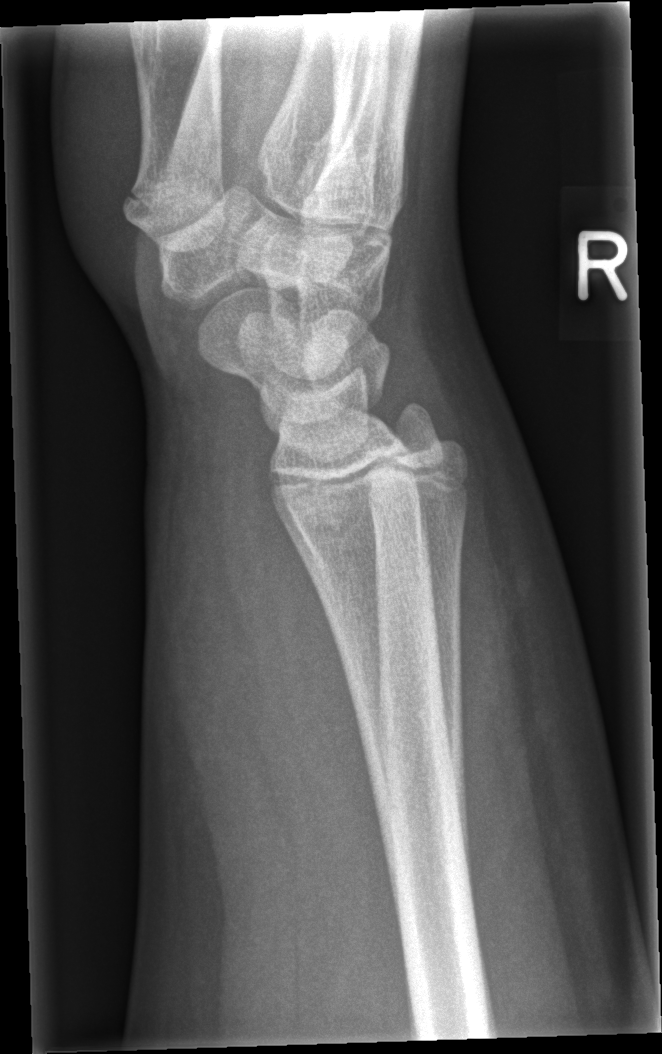

Lateral; right wrist plain film; pediatric patient (female, age 12.7); 662 by 1054 pixels —
(pixel coordinates, top-left origin, xyxy)
Q: Any bone anomaly?
A: Bone anomaly identified at (360, 367, 488, 583)
Q: Fracture present?
A: Fracture present, but no bounding box because it is not clearly seen in this view
Q: What is the AO/OTA classification?
A: Fracture classified AO/OTA 23u-E/3; 23u-E/7